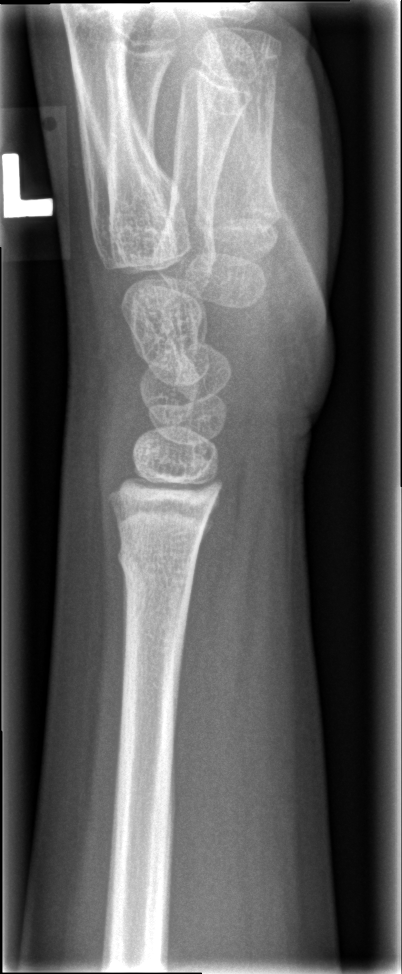

Lateral projection · L wrist XR · 8.2-year-old male · index exam · acquired on Siemens · 402x974:
Boxes as x1,y1,x2,y2 (top-left / bottom-right, pixel units). Fx: 112 530 202 593. AO/OTA classification: 23r-M/2.1.